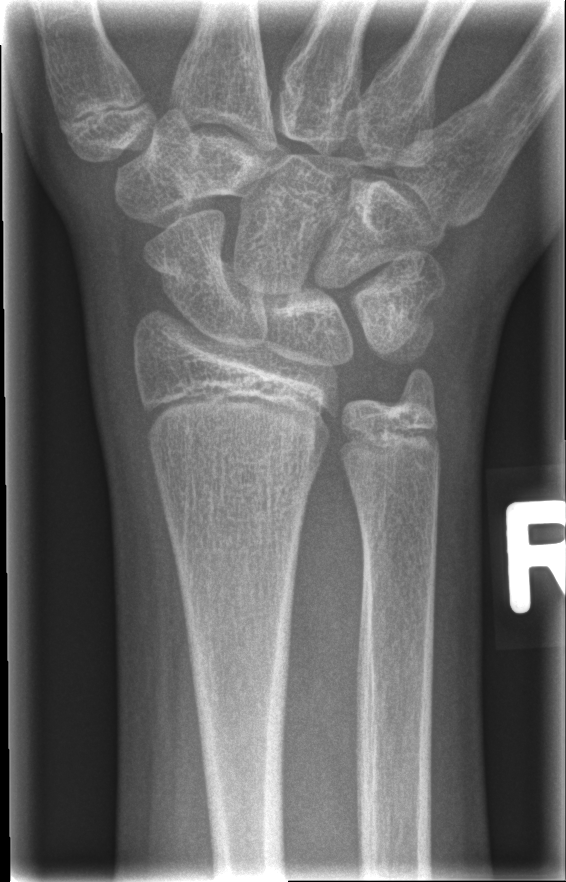

Right wrist radiograph · PA view · initial study · detector: Siemens · 566x882:
Fx = none labeled